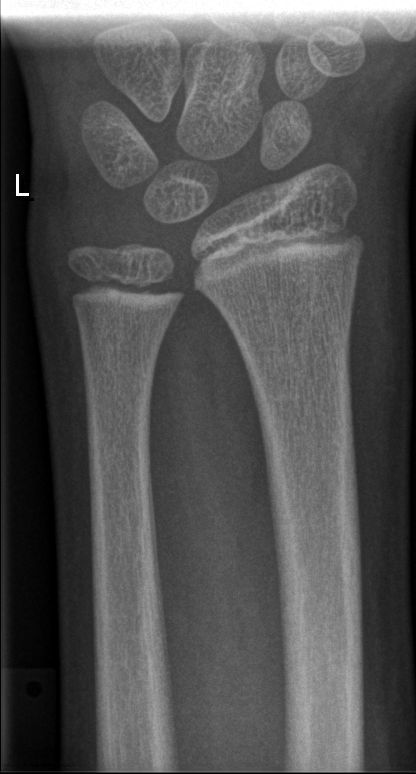
Left wrist X-ray · posteroanterior view · 9.4y M · detector: Siemens
  fracture: none labeled